Rt wrist radiograph, lateral view, pediatric patient (female, age 3.8), index exam, detector: Siemens:
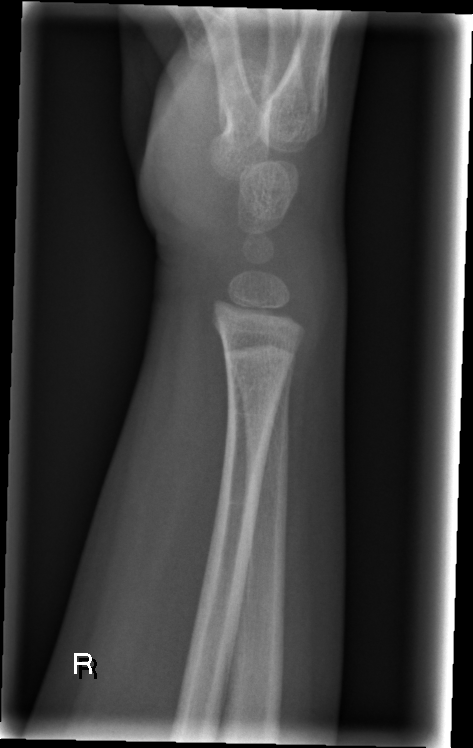 FINDINGS — Fx: none.